Lateral · right wrist pediatric wrist radiograph · image 52.7 mm wide
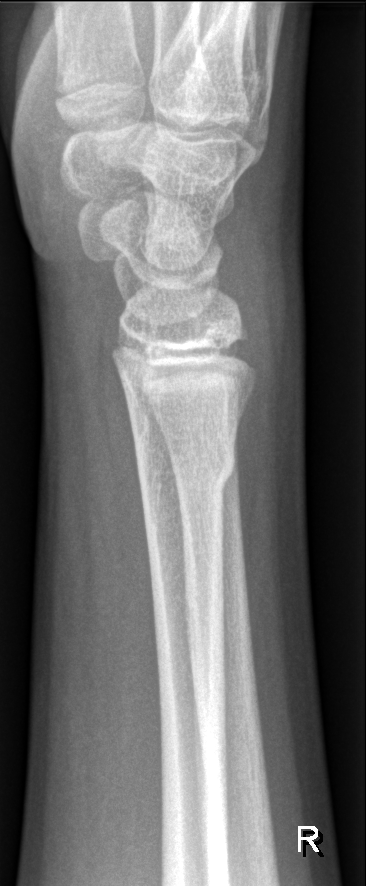
(boxes as x1,y1,x2,y2 (top-left / bottom-right, pixel units))
Q: What is the AO/OTA classification?
A: Fracture classified AO/OTA 23r-M/2.1; 23u-E/7
Q: Locate any fractures.
A: Fracture identified at 133 438 240 500